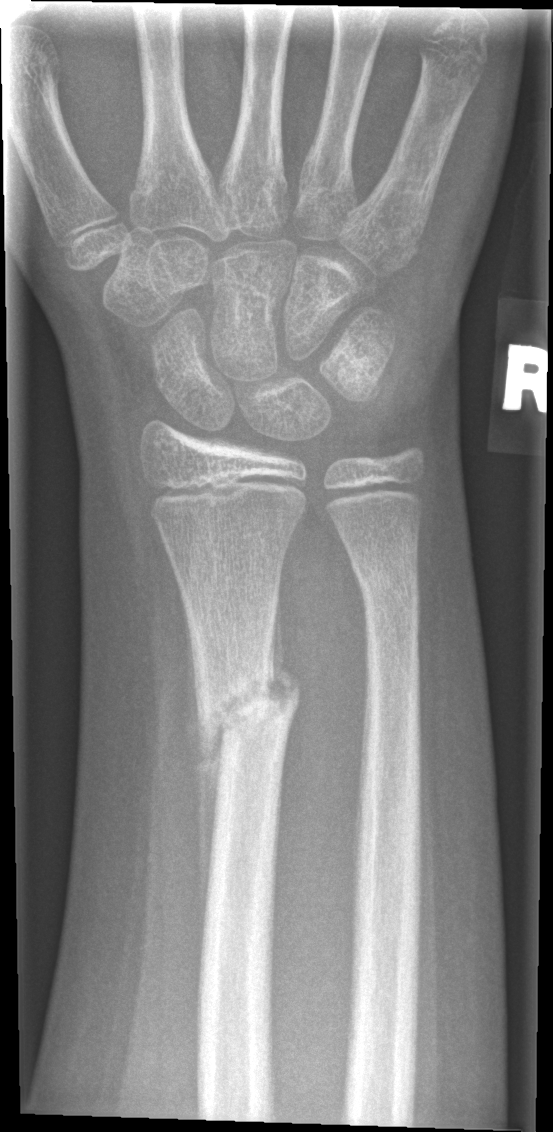
Right wrist radiograph | PA/AP:
(bounding boxes in image-pixel xyxy)
AO code: 23-M/3.1
Fx: 2 @ 182,650,310,764; 345,557,422,616
periosteal thickening: 182,637,227,950 | 267,586,299,724